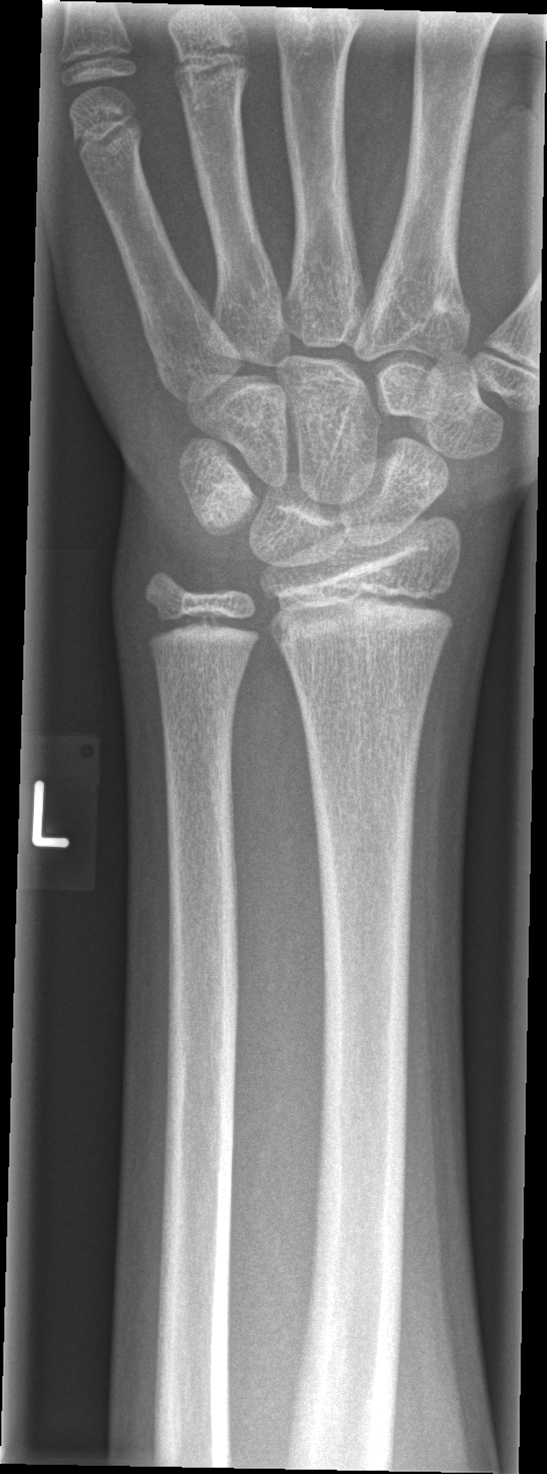
PA projection, left wrist X-ray, index exam.
Fx = none labeled